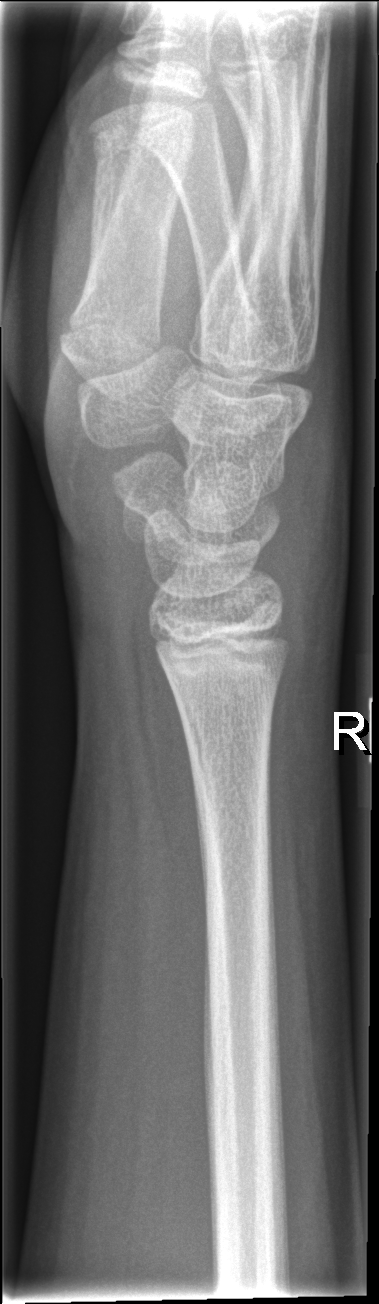 Lat | right wrist XR | presentation radiograph
{
  "fracture": "none labeled"
}